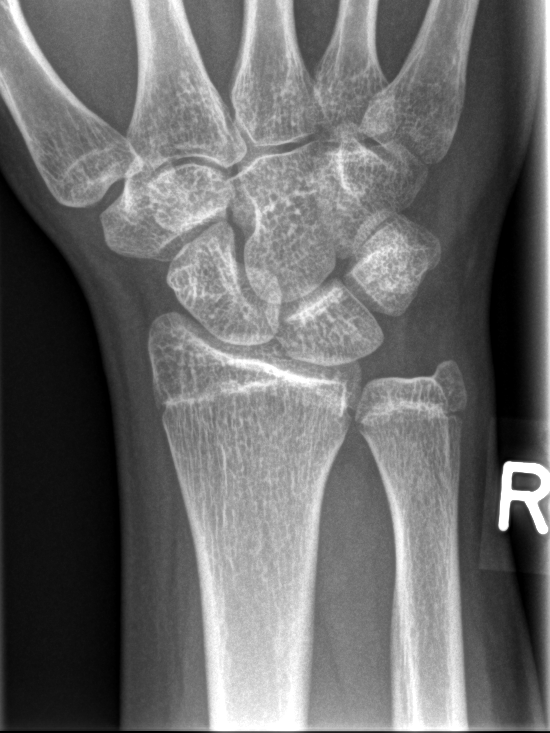 Right plain radiograph of the wrist | PA/AP | pediatric patient (girl, age 16.6)
Fx = none labeled